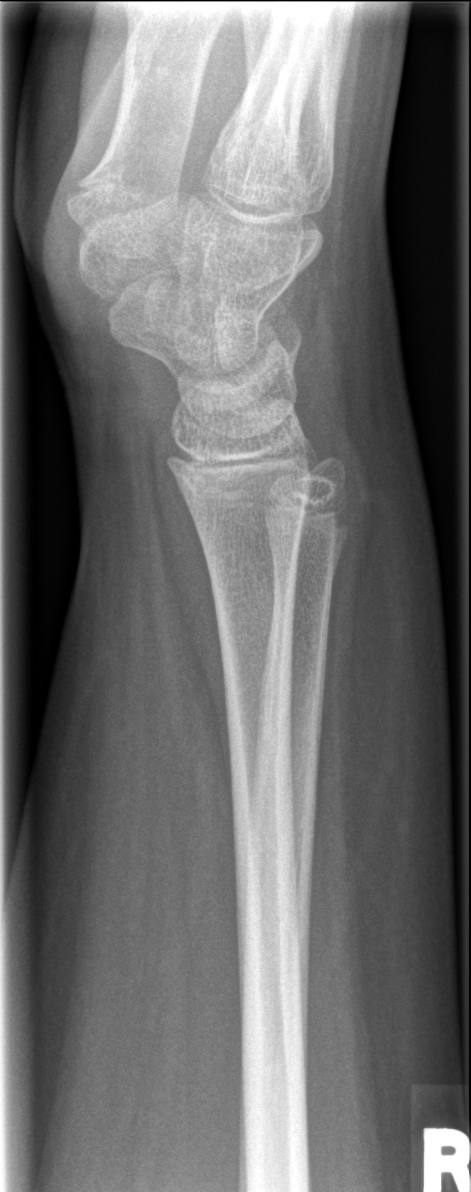
R wrist radiograph, lat view, acquired on Siemens —
No fracture bounding box.